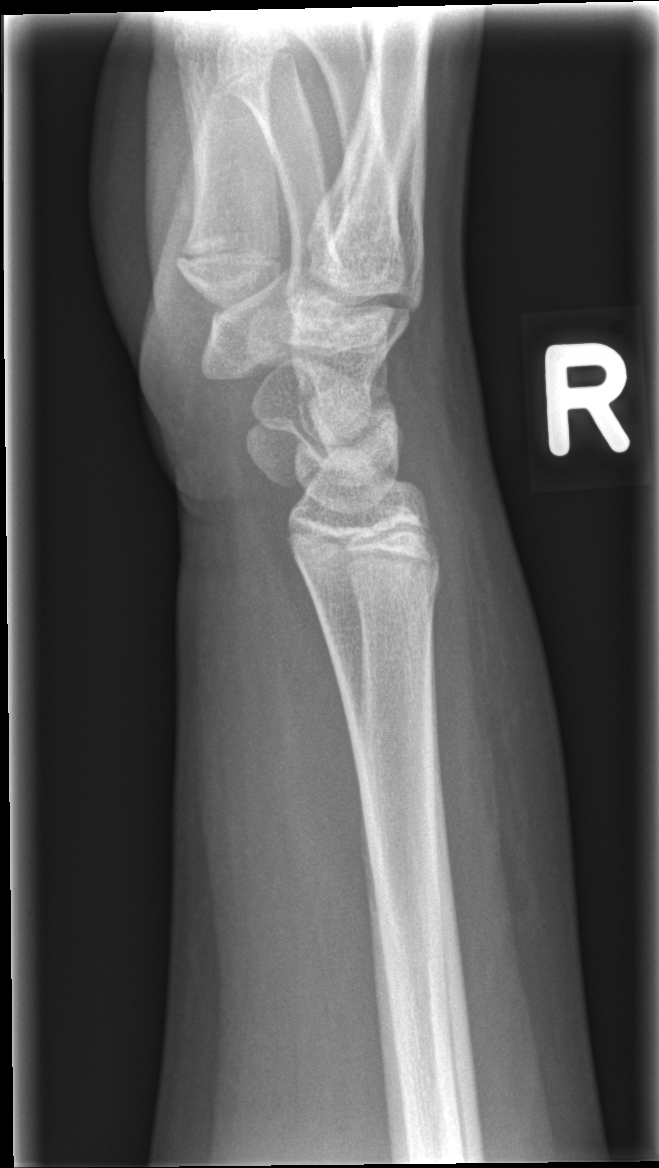
Right wrist pediatric wrist radiograph, lateral view, initial study, Siemens:
Coordinates are [x1, y1, x2, y2] in image pixels.
Bone fracture: bbox(300, 552, 446, 619).
Fracture classified AO/OTA 23r-M/2.1.
Soft-tissue swelling — bbox(430, 484, 574, 1003).
Pronator quadratus fat-pad sign — bbox(276, 556, 370, 924).